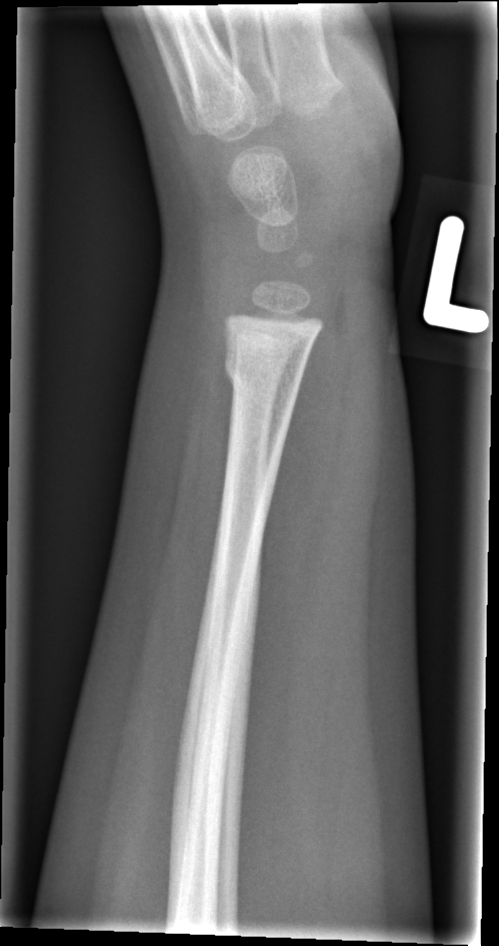
Lat · left wrist radiograph · boy, 3.9 yo · acquired on Siemens · 499 by 946 pixels.
• One bone fracture at (221, 347, 306, 389).
• AO code 23-M/2.1.
• Pronator sign identified at (247, 307, 353, 696).